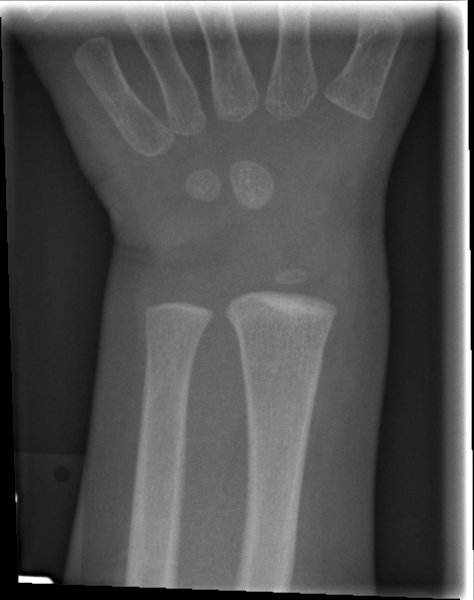 Frontal view; L pediatric wrist radiograph; age 2.1 y, male; presentation radiograph
Fx = [231, 330, 331, 384]